Lateral | left wrist X-ray | cast present | 75.5 mm image width
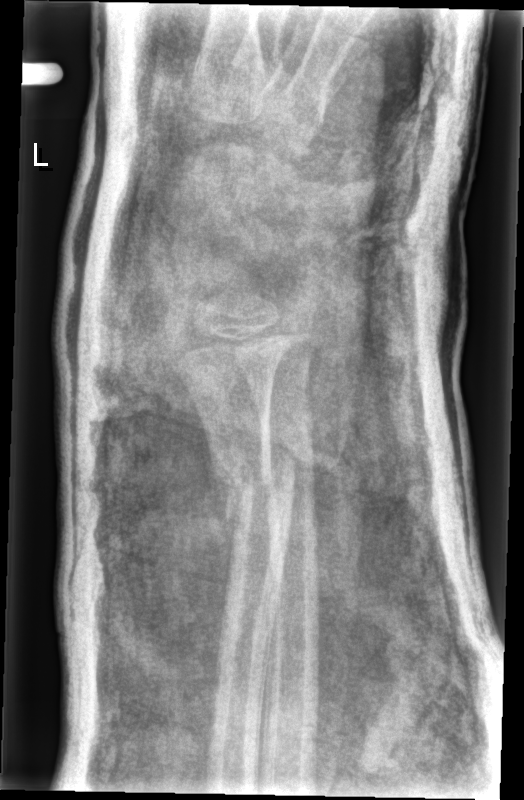 * Fracture — [206, 433, 299, 528].